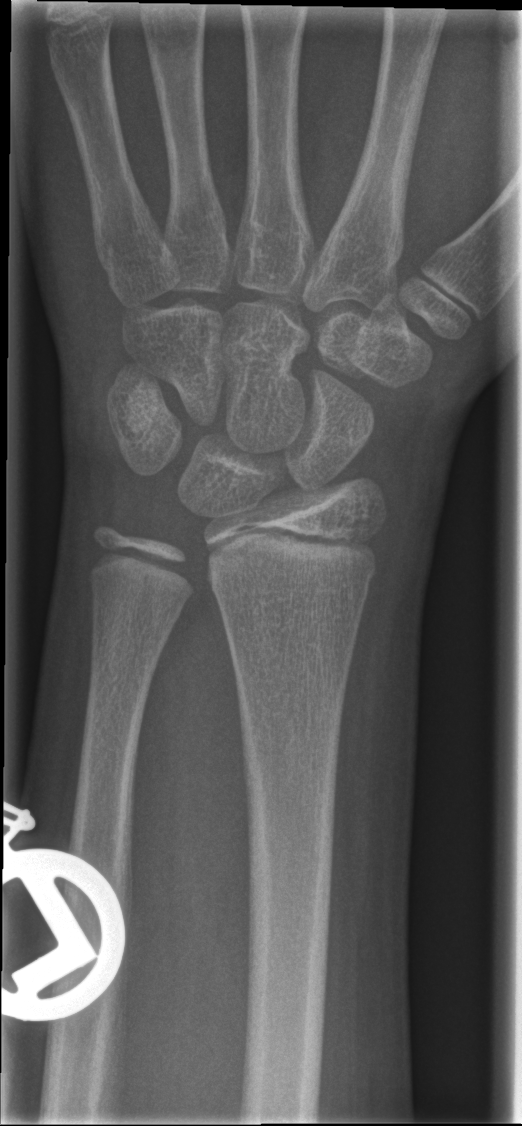

Left wrist X-ray | PA/AP | 12.5y M | Siemens.
FINDINGS: No fracture annotation.